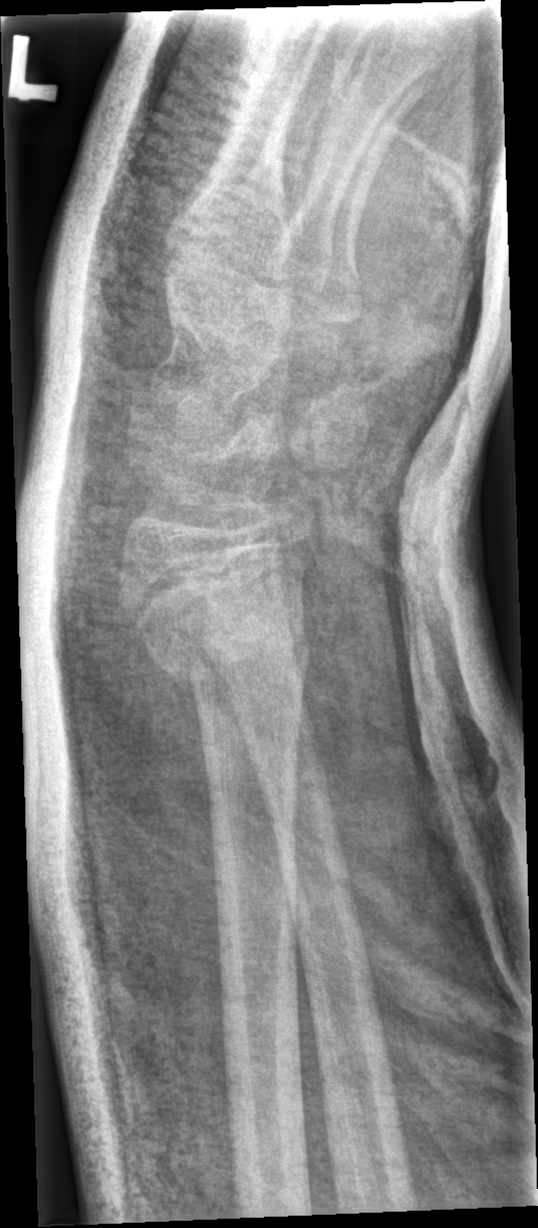 Lat projection | Lt pediatric wrist radiograph | pediatric patient (boy, age 14.8):
(boxes as x1,y1,x2,y2 (top-left / bottom-right, pixel units))
bone fracture = 1 @ 145 614 314 711